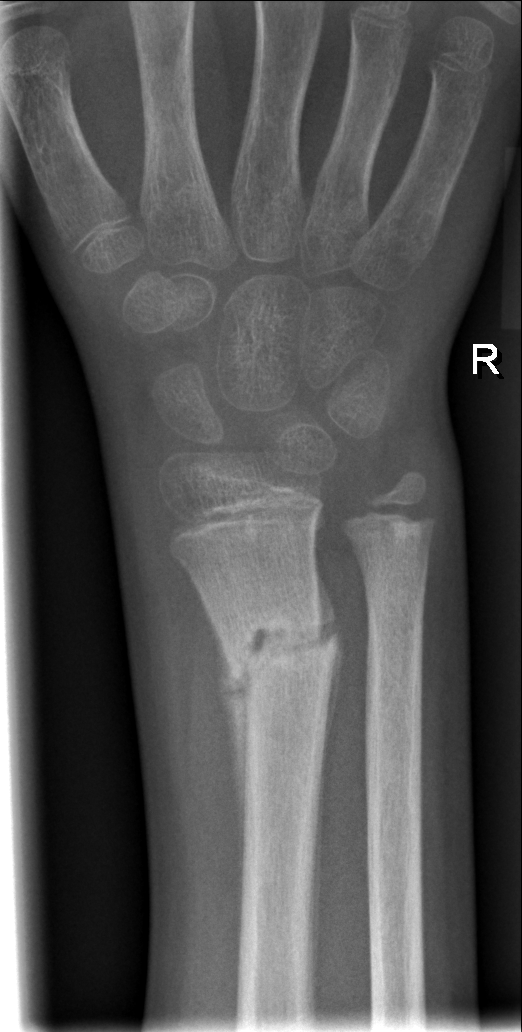 Right wrist X-ray | PA/AP projection | subsequent exam:
Q: Locate any fractures.
A: Fracture — 219 603 343 707
Q: Locate any periosteal reaction.
A: Two periosteal reaction at 210 622 248 890 | 314 551 343 757
Q: Is there osteopenia?
A: Reduced bone mineral density